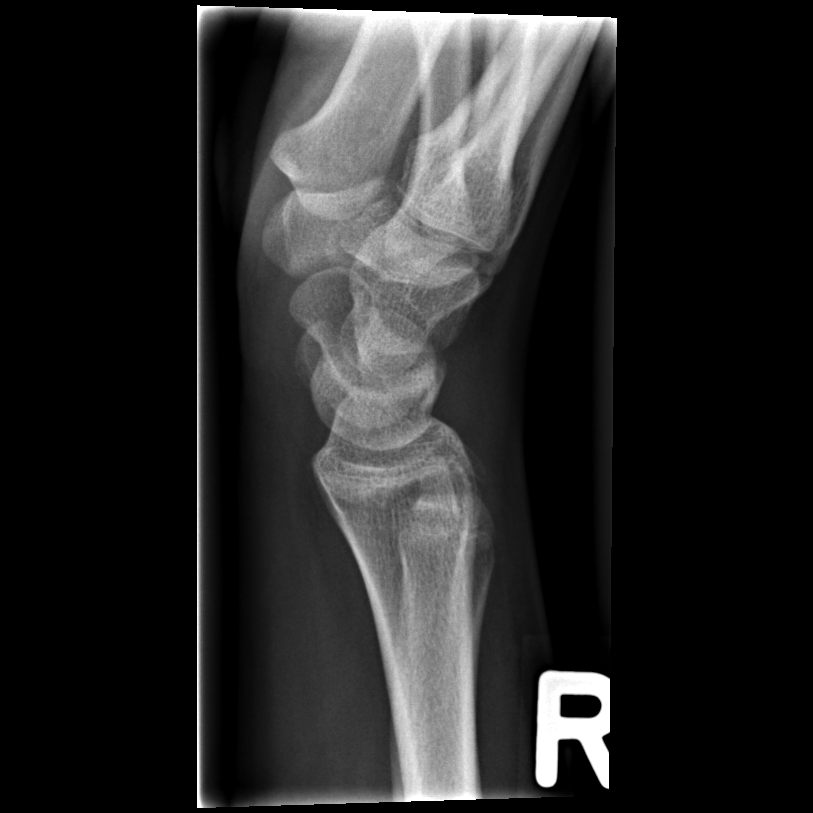

Lateral · right wrist X-ray · age 14 y, girl · 813 by 813 pixels
No fracture bounding box.